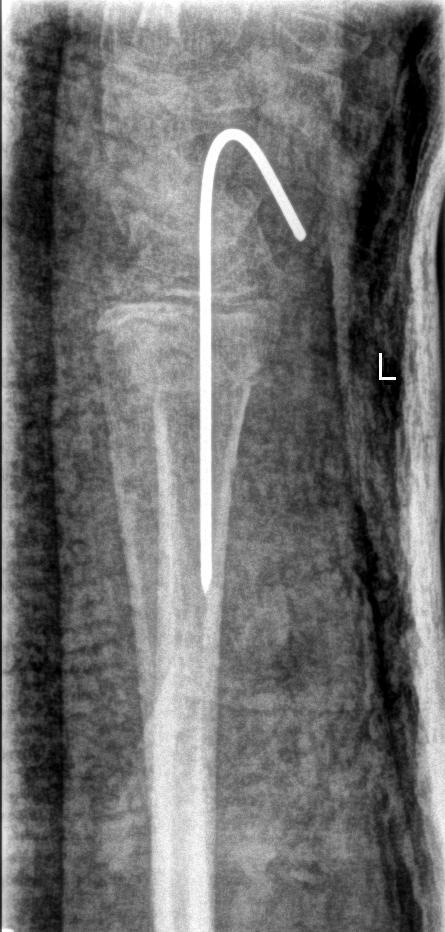 Left wrist radiograph · lateral view · 13.1y F.
Metal identified at [x1=196, y1=126, x2=308, y2=597]. One fracture at [x1=97, y1=306, x2=281, y2=412].